Lat, R wrist radiograph, 11.7y M, imaged through cast.
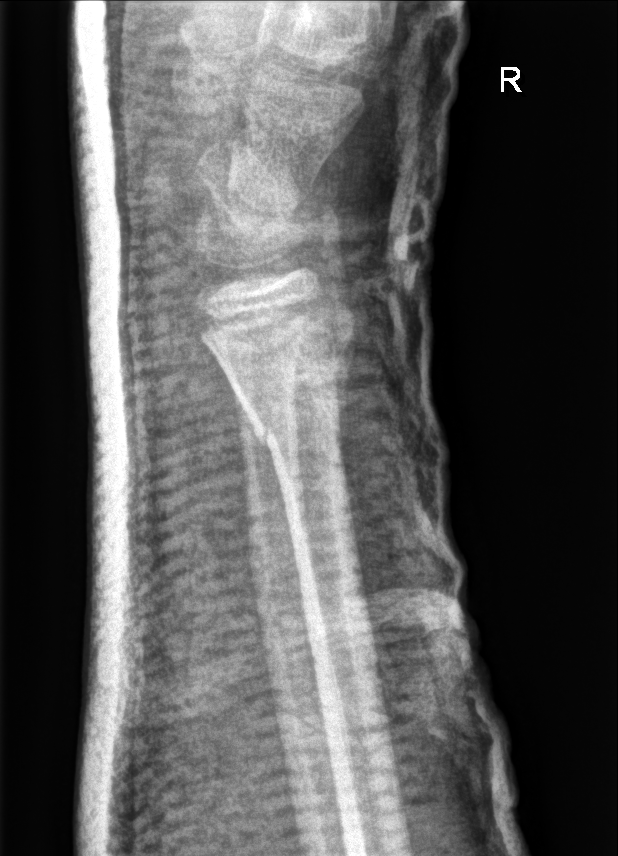
  # bounding boxes in image-pixel xyxy
  fracture: [239, 389, 346, 449]
  ao: 23r-M/3.1